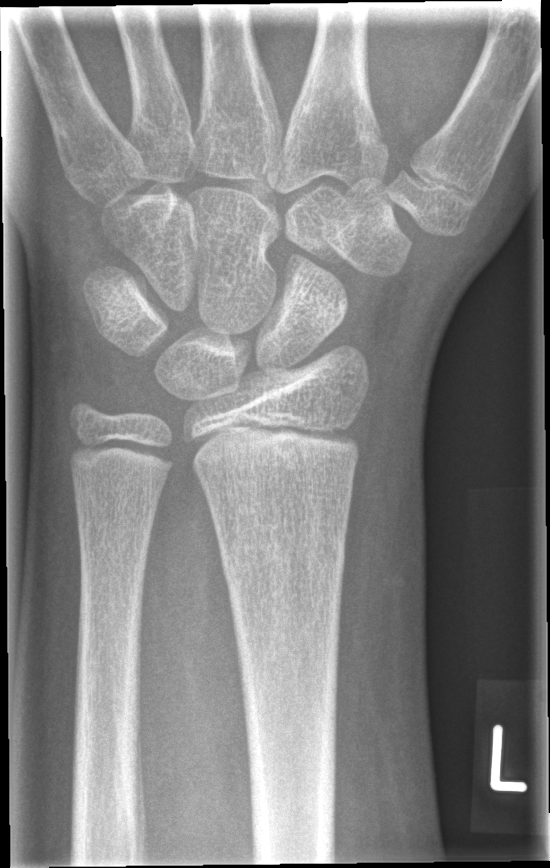 Posteroanterior view · Lt wrist radiograph · initial study.
Pixel coordinates, top-left origin, xyxy.
Fracture classified AO/OTA 23r-M/2.1.
Fracture — bbox(215, 527, 348, 587).